AP projection | Lt wrist plain film | in cast | acquired on Siemens
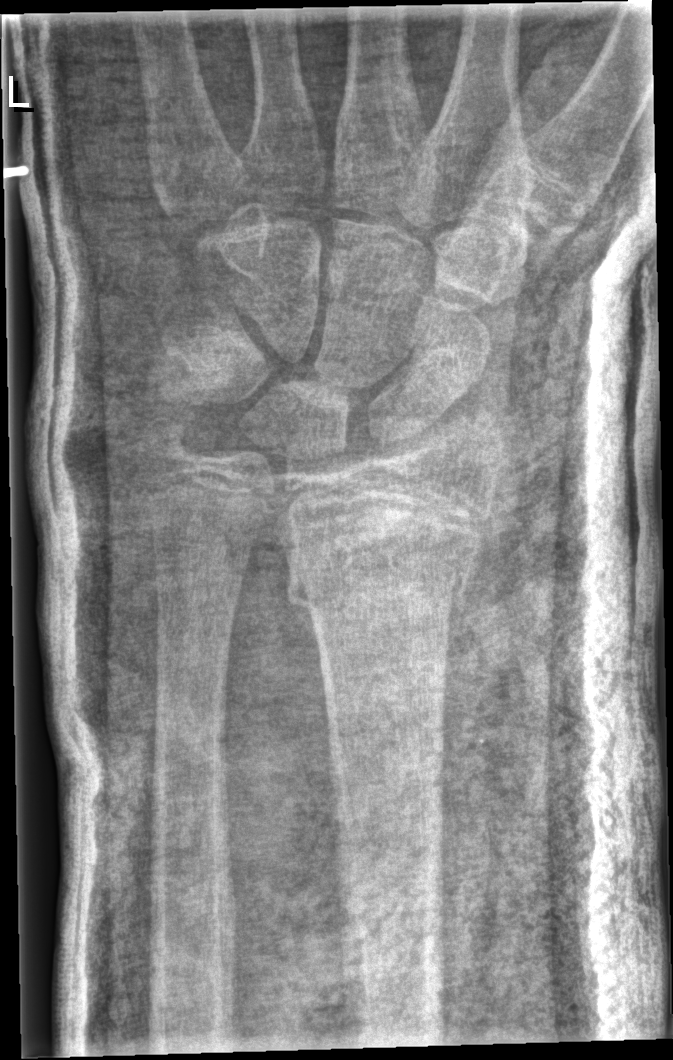

Q: AO code?
A: Fracture classified AO/OTA 23r-M/3.1; 23u-E/7
Q: Is there a fracture?
A: Fracture — bbox(279, 496, 483, 619)